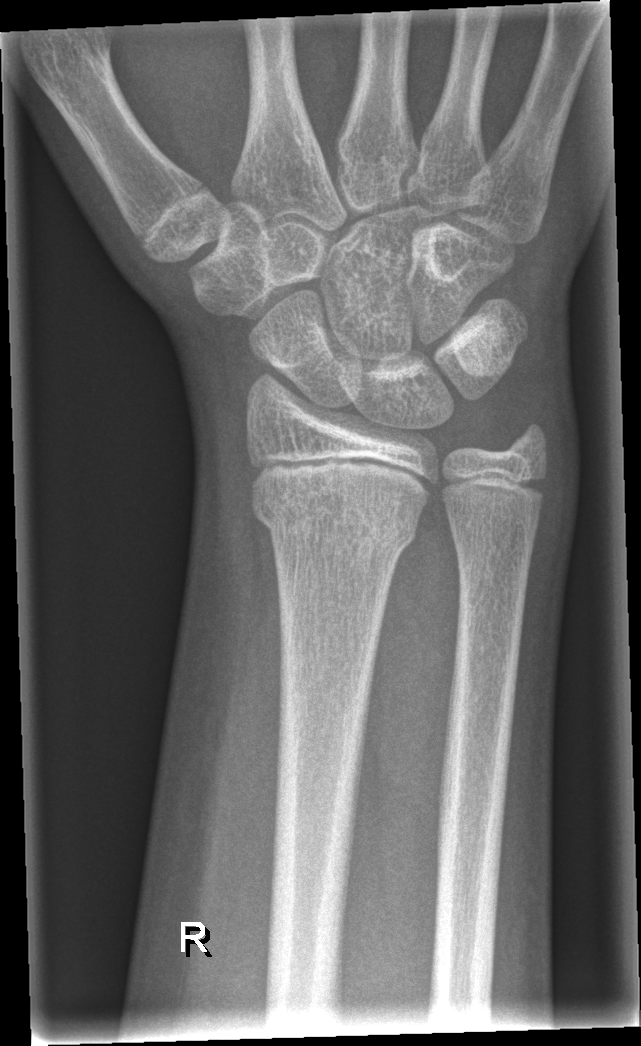

AP; R plain radiograph of the wrist; pediatric patient (girl, age 12.5) —
(coordinates are [x1, y1, x2, y2] in image pixels)
AO classification: 23r-M/2.1
Bone fracture: 249,473,424,556